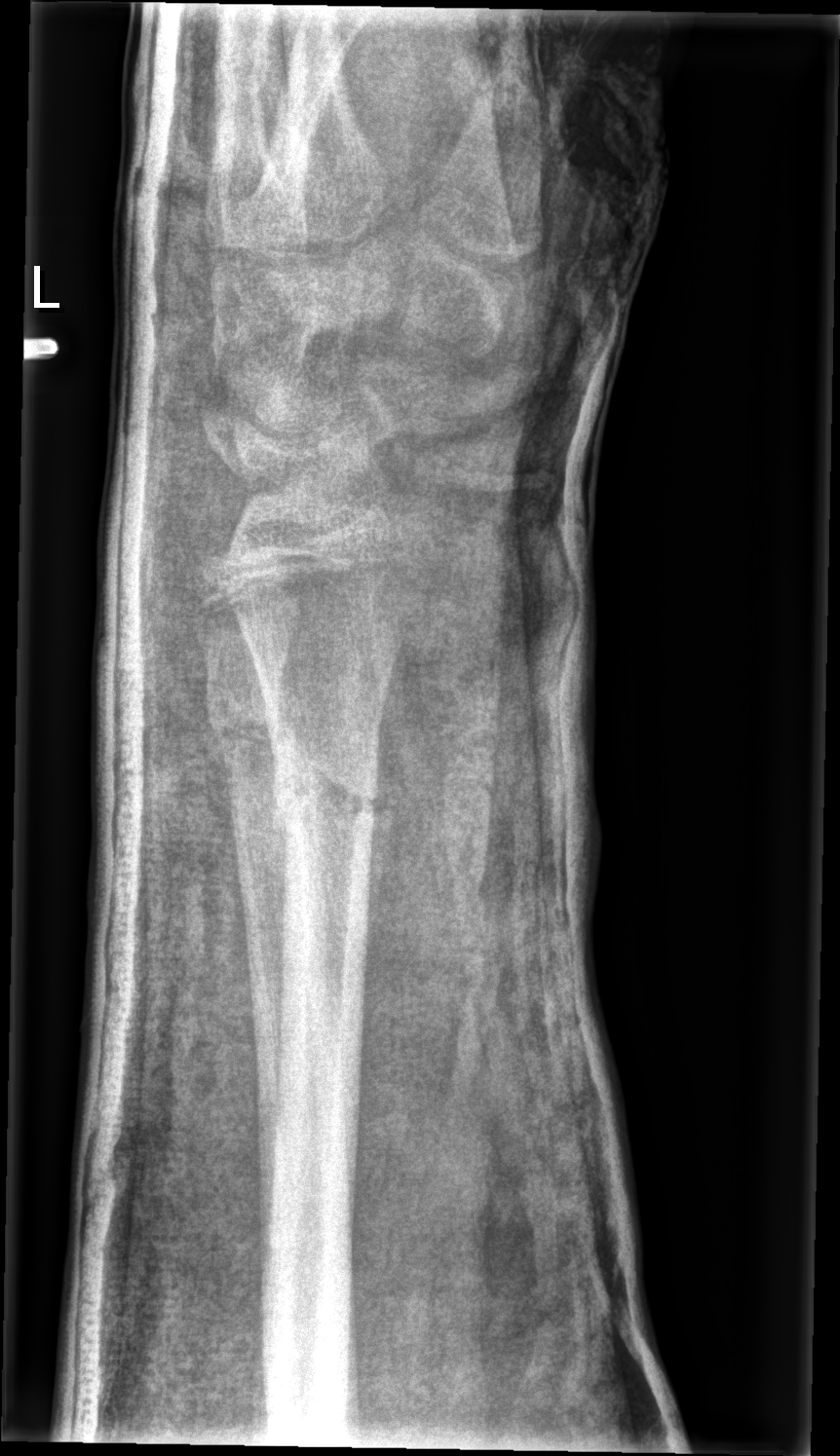 Lateral view · L pediatric wrist radiograph · male, 14.5 yo · cast present.
Fracture identified at (272, 755, 379, 840) (203, 689, 291, 765). One periosteal reaction at (365, 668, 394, 969).